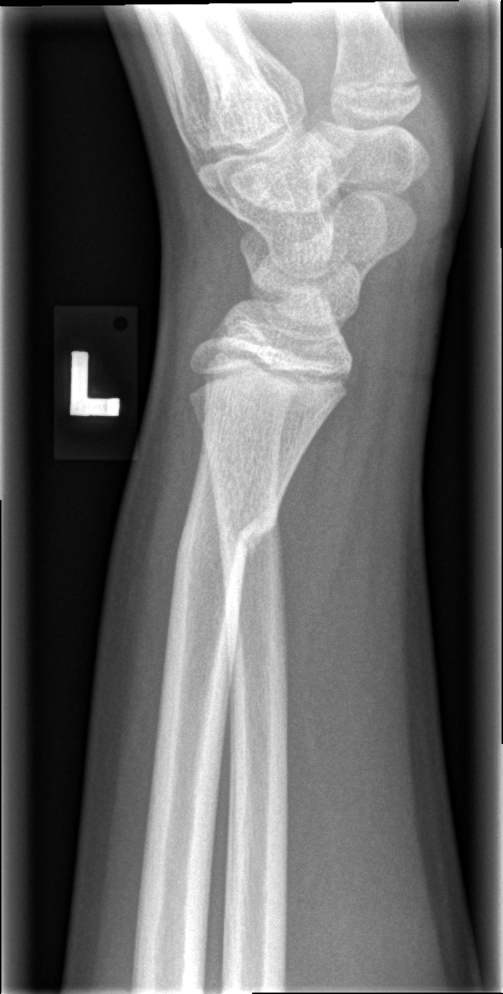
Lt wrist plain film · lat · image size 503x994
  fracture: [x1=172, y1=498, x2=279, y2=595]
  ao: 23r-M/2.1